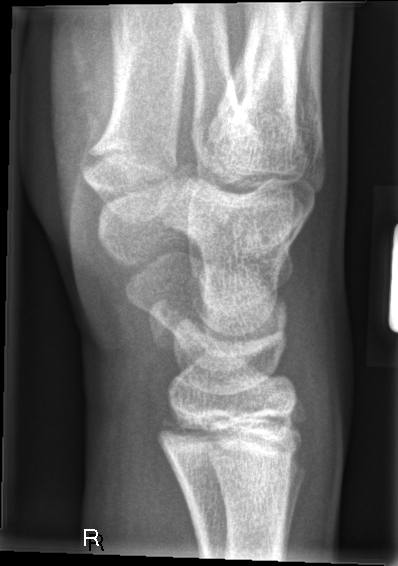
R pediatric wrist radiograph · lat · index exam · equivocal findings · Siemens · 398 by 566 pixels.
Fracture present, but no bounding box because it is not clearly seen in this view. AO/OTA classification: 23r-E/1.